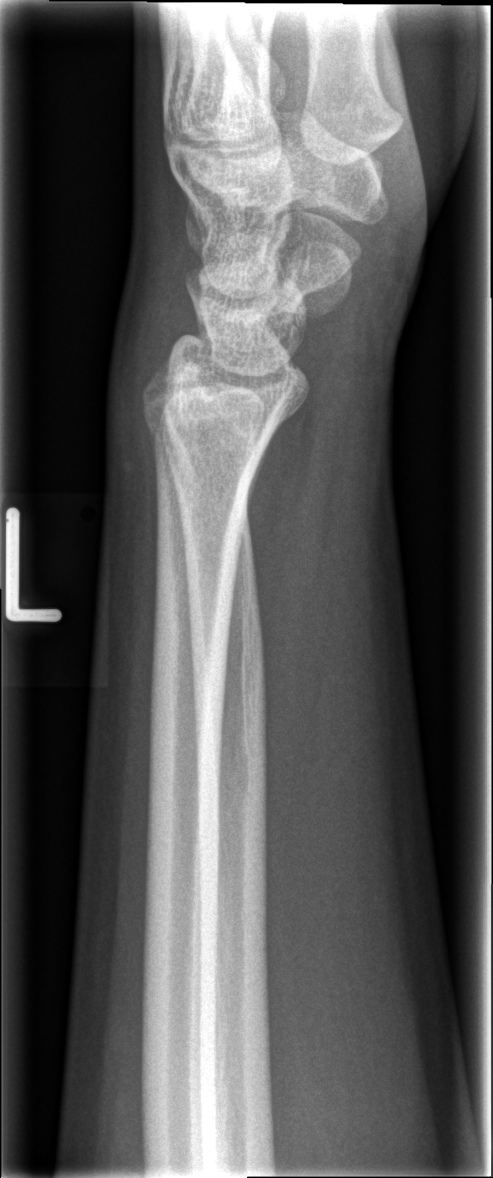 Lat view | left wrist plain film
FINDINGS: Fx: none.